PA, right plain radiograph of the wrist, male, 7.7 yo, imaged through cast, image size 534x965
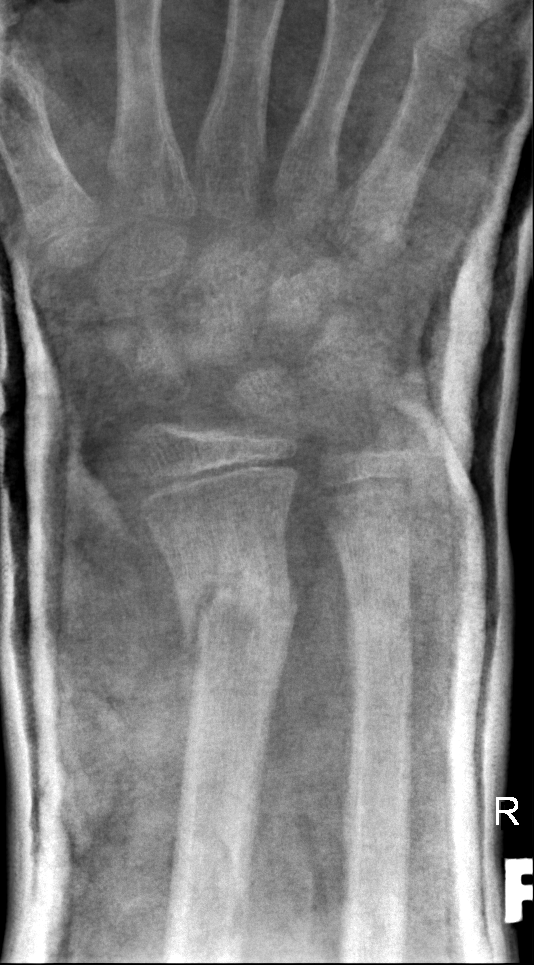
Bone fracture: <171,548>-<303,657>, <345,585>-<417,654>.